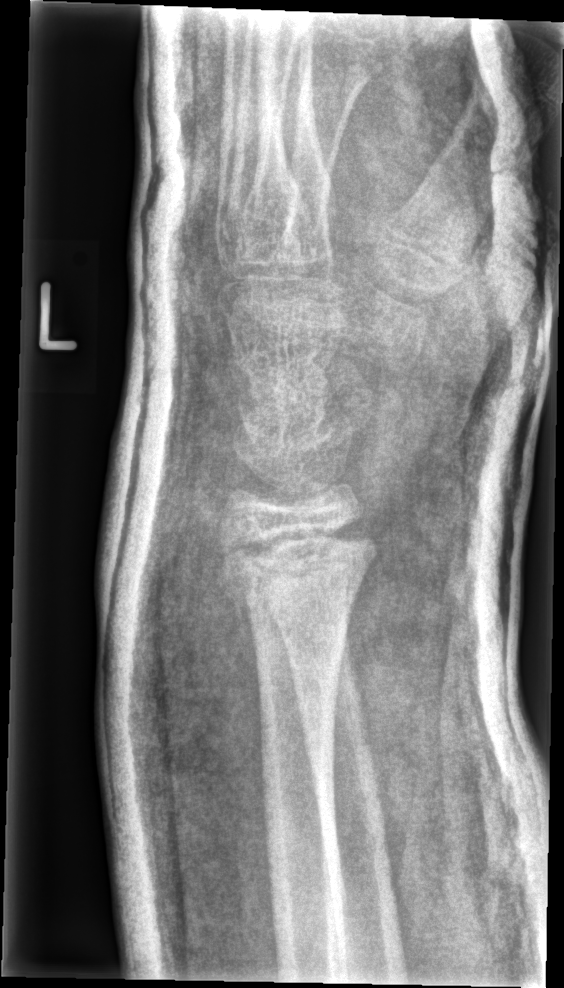

Lateral view, Lt pediatric wrist radiograph, boy, 11.2 yo, Siemens, image size 564x988
(coordinates are [x1, y1, x2, y2] in image pixels)
AO/OTA = 23r-E/2.1
bone fracture = 1 @ [214, 511, 379, 626]